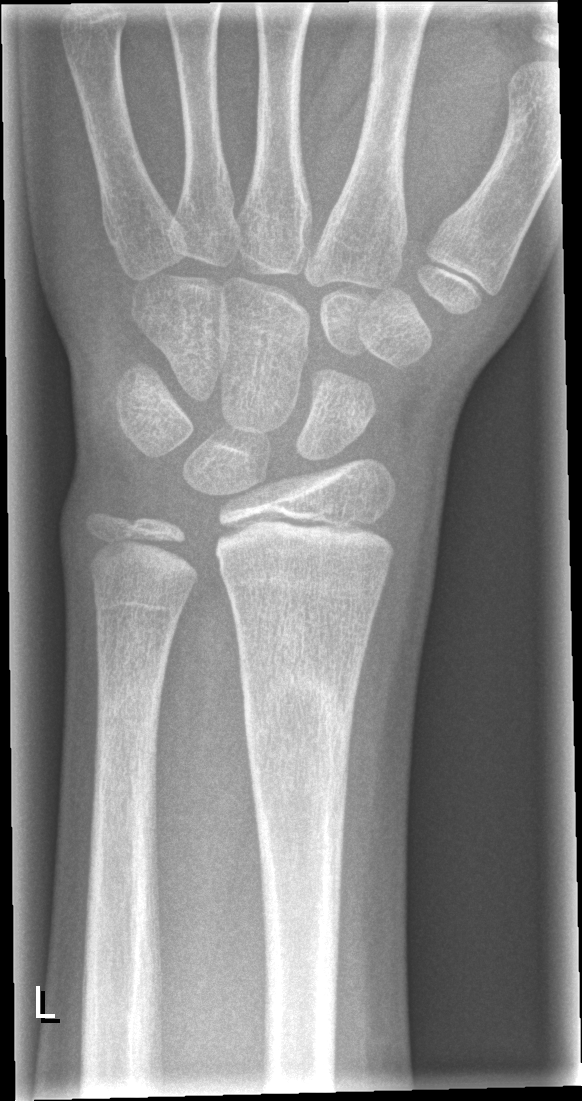

PA/AP view, left wrist radiograph.
FINDINGS — Fracture classified AO/OTA 23-M/3.1. Bone fracture: 238,662,356,806; 89,667,169,767.